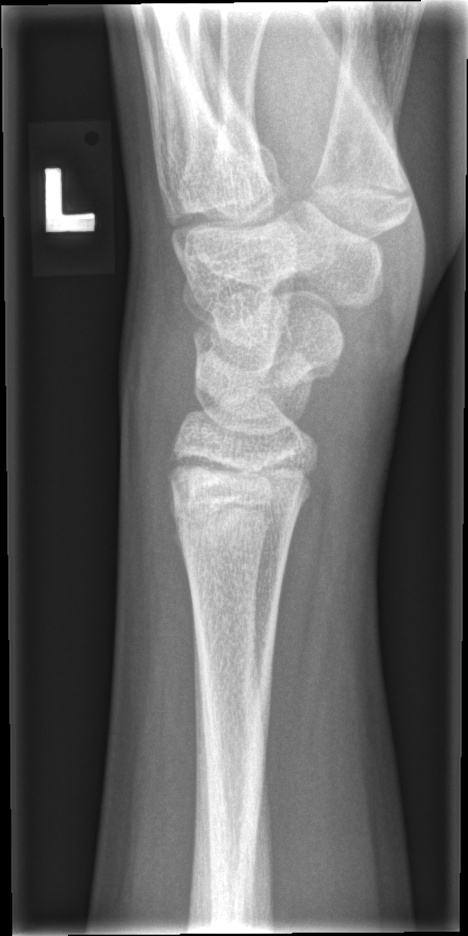

L wrist XR; male, 12.3 yo
bone fracture: none labeled